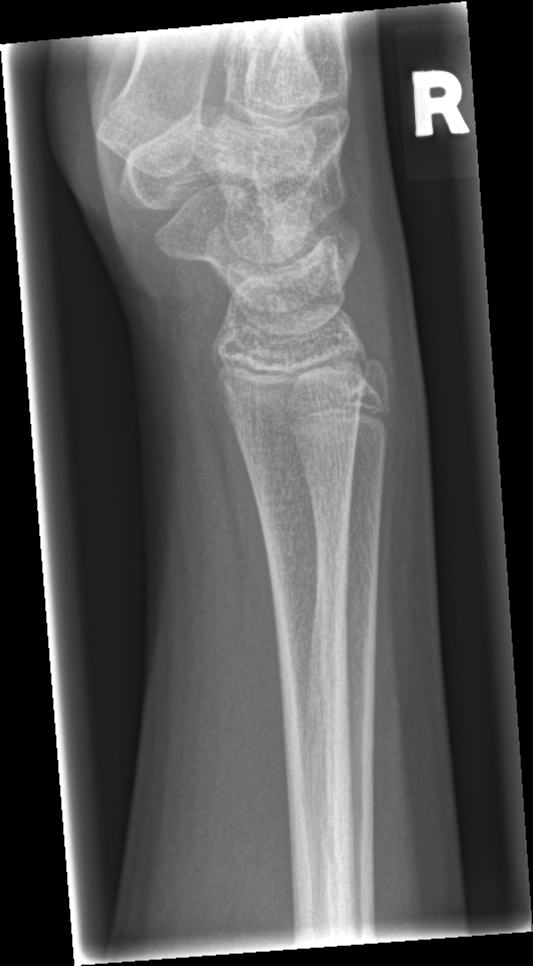
Right wrist radiograph · lat view · female, 12.2 yo · initial study
No fracture annotation.